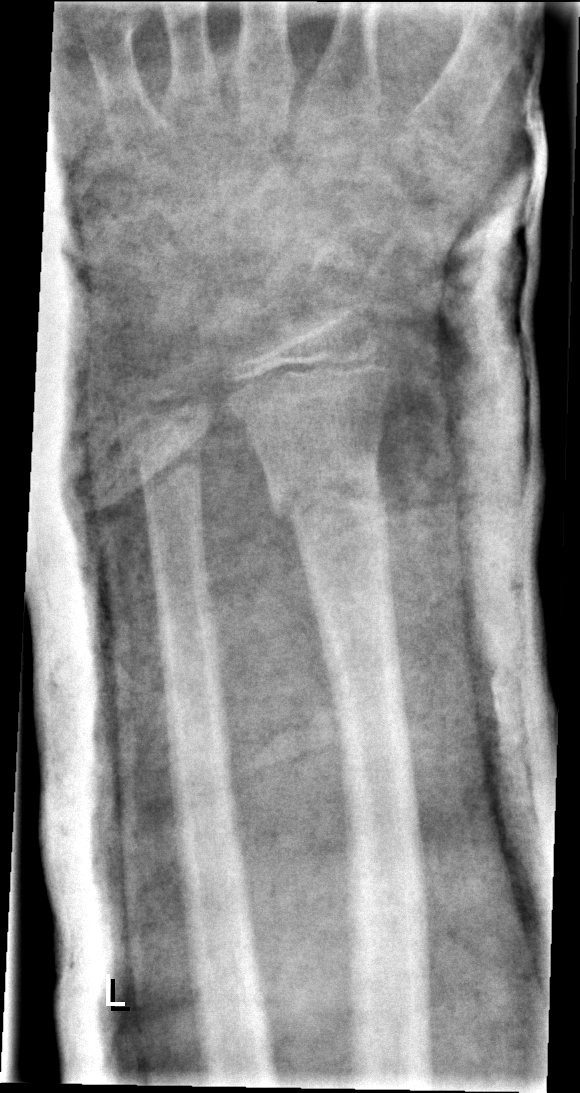

PA/AP view; L wrist XR; boy, 10.3 yo; in cast; Siemens; 580x1093 —
FINDINGS: Bone fractures — [263, 457, 397, 534], [118, 426, 207, 495].